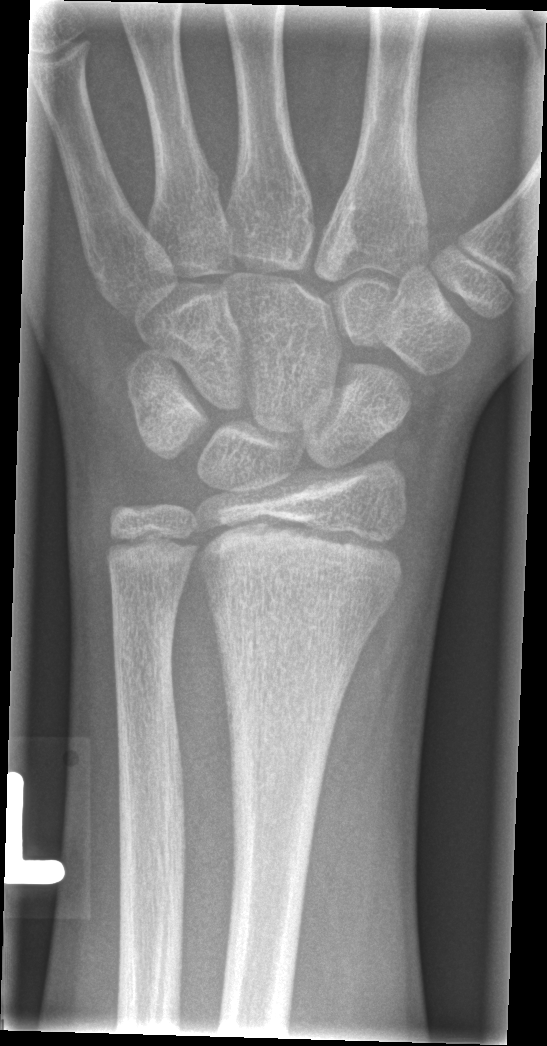

L wrist X-ray, PA/AP projection, image width 78.8 mm
Fx: none.